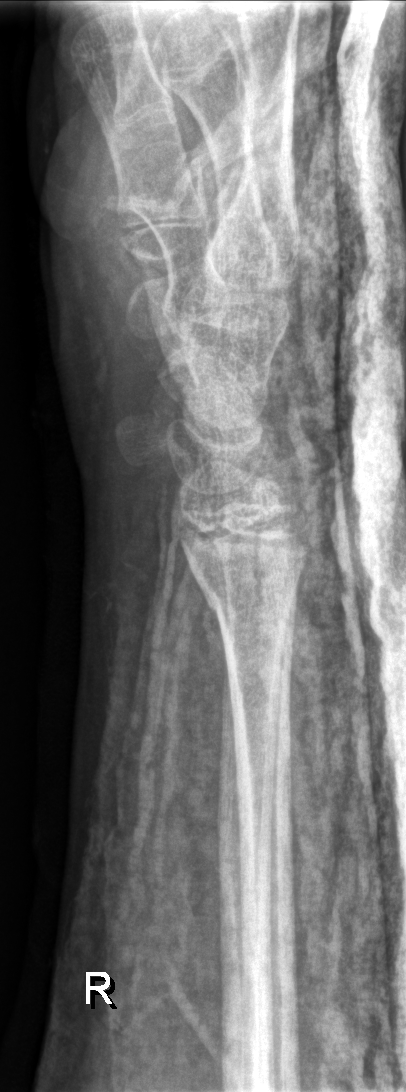 Lateral | R wrist XR | girl, 9.8 yo:
Fracture classified AO/OTA 23r-M/2.1.
Bone fracture — (left=190, top=560, right=304, bottom=621).